PA projection · R plain radiograph of the wrist · age 8.7 y, girl · 476 x 1040 px:
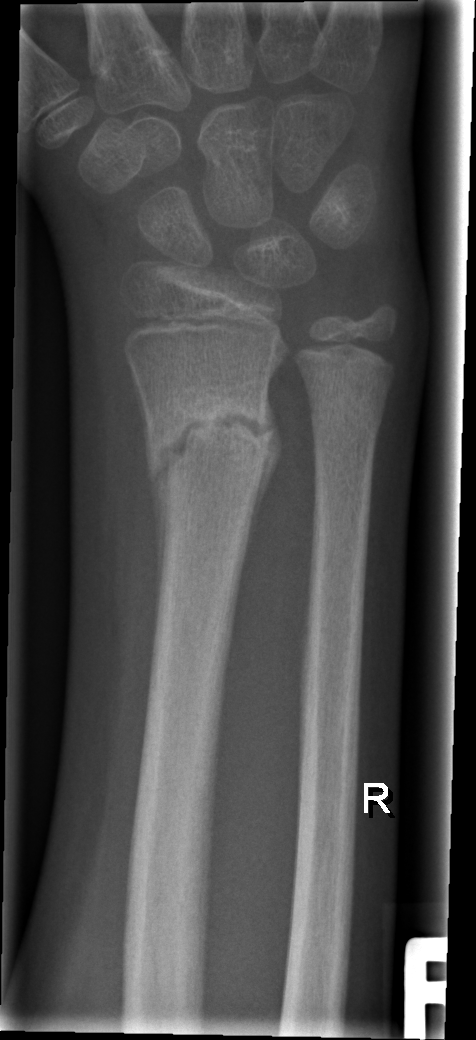 Coordinates are [x1, y1, x2, y2] in image pixels.
AO/OTA classification: 23r-M/3.1; 23u-M/2.1.
Osteopenic.
Fracture identified at 139,383,279,489; 305,383,388,451.
Periosteal new bone — 243,390,282,564 | 148,476,165,597 | 129,362,150,459.